AP, L wrist X-ray, initial study:

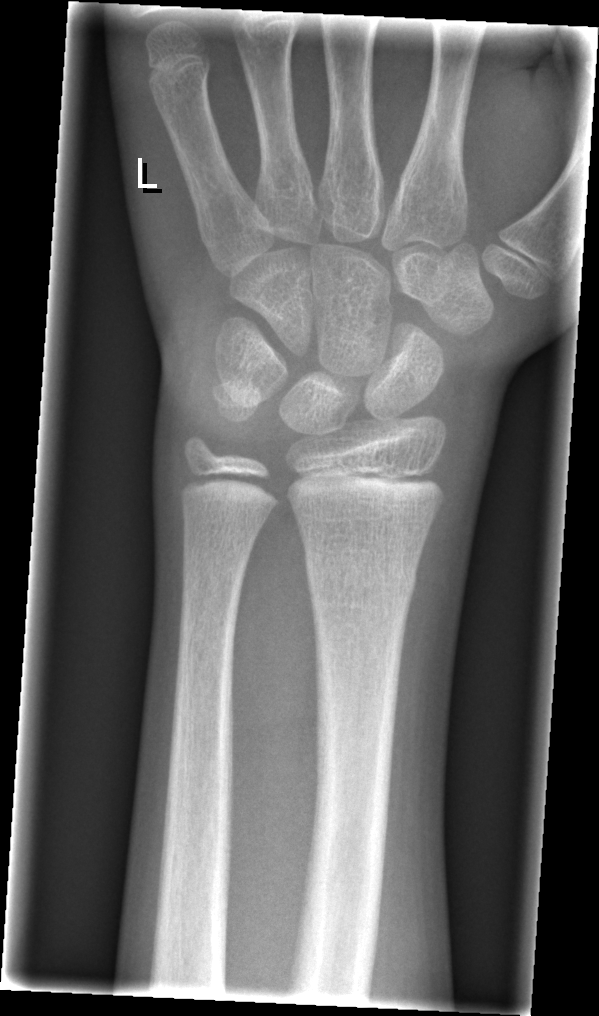
Boxes as x1,y1,x2,y2 (top-left / bottom-right, pixel units). One bone fracture at 306 550 418 597. AO code 23r-M/2.1.